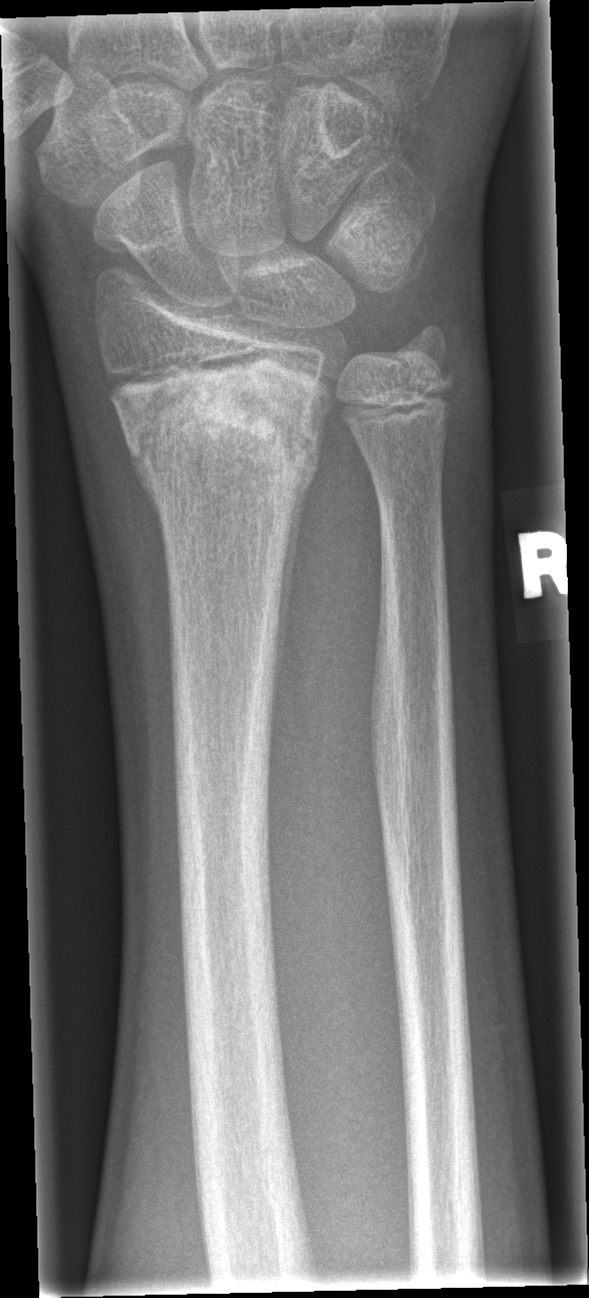

PA, right wrist XR, 589 by 1298 pixels:
FINDINGS: Periosteal thickening: bbox(258, 464, 317, 738). Fx: bbox(107, 359, 325, 498), bbox(382, 315, 458, 402). AO code 23r-M/2.1; 23u-E/3.